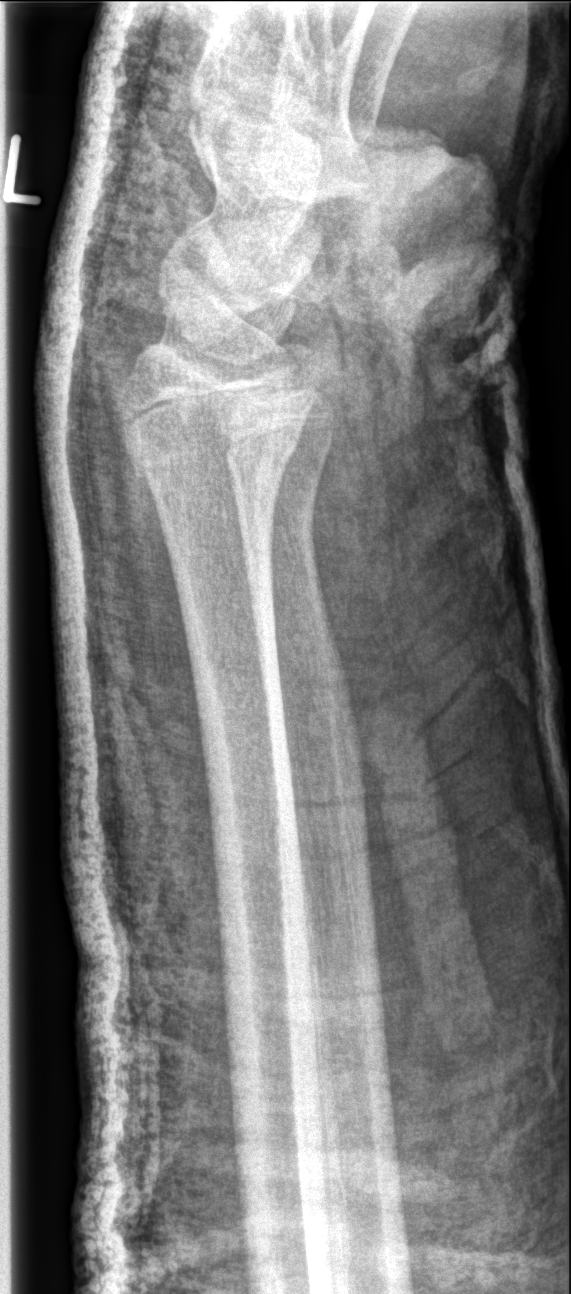 Lt pediatric wrist radiograph, lat, pediatric patient (male, age 16.7), cast present, Siemens
{"fracture": "present but not clearly seen in this view"}